Left wrist plain radiograph of the wrist, AP projection, acquired on Siemens

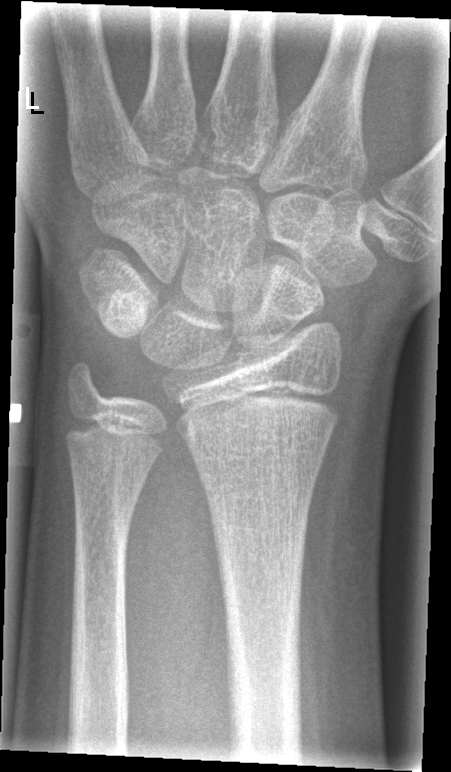

FINDINGS: No fracture labeled.